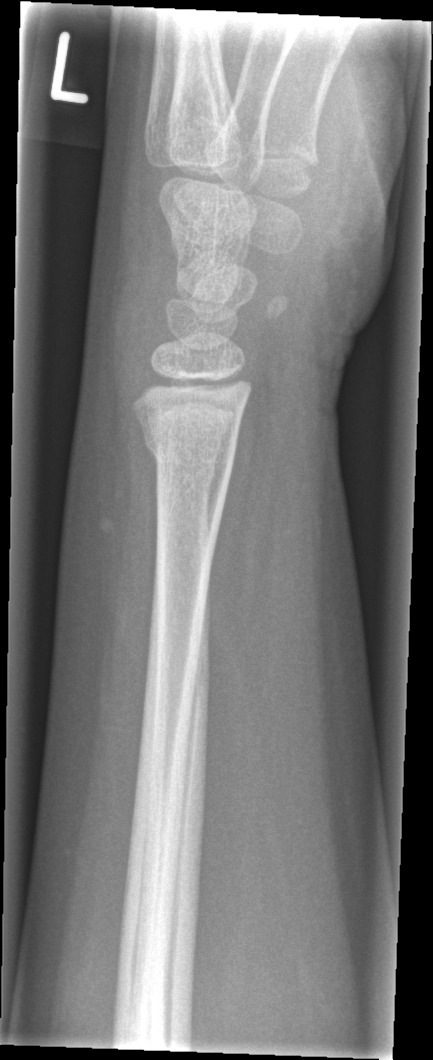

L wrist plain film · lateral projection · age 6.5 y, female.
- Pixel coordinates, top-left origin, xyxy.
- Bone fracture identified at 139,419,241,501.